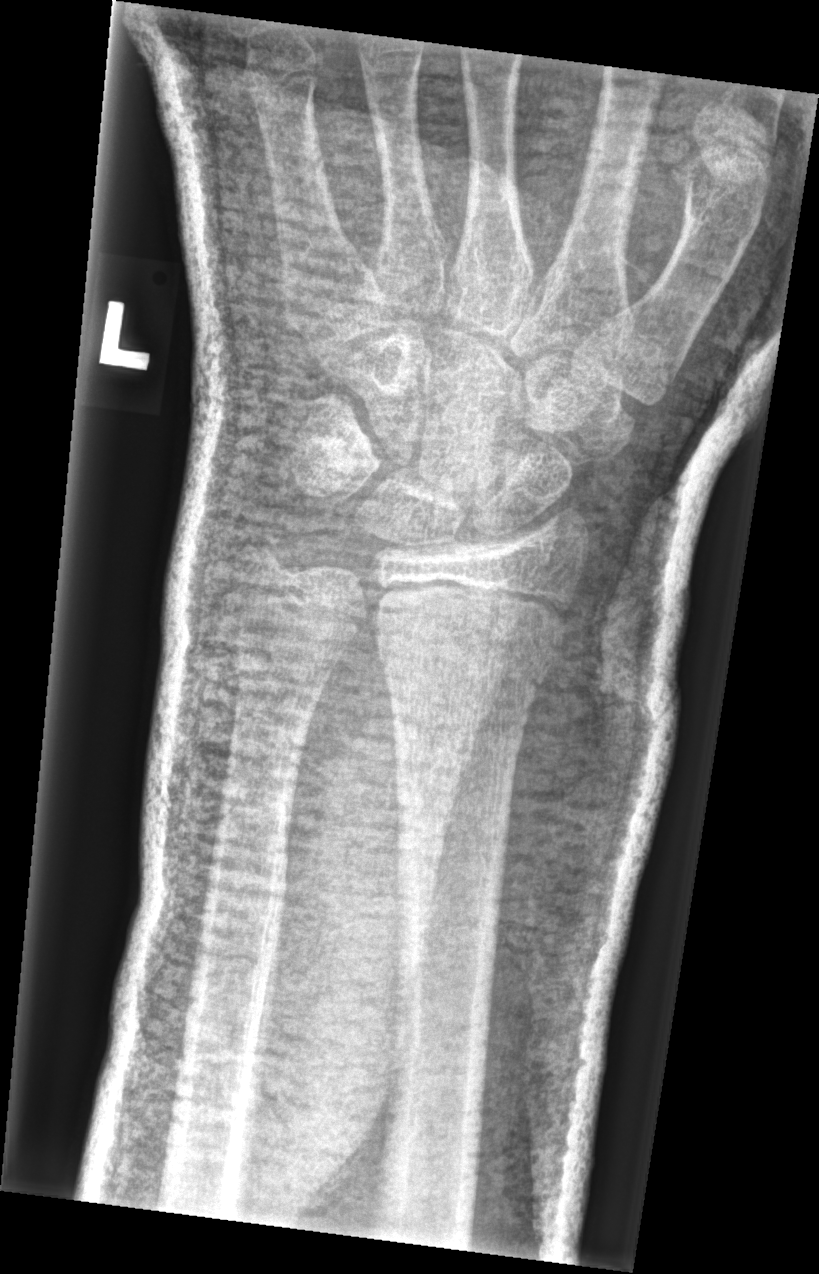

Lt wrist X-ray · frontal projection · 12.9-year-old female
Q: Fracture present?
A: Fracture: bbox(377, 582, 573, 691); bbox(233, 517, 306, 594)